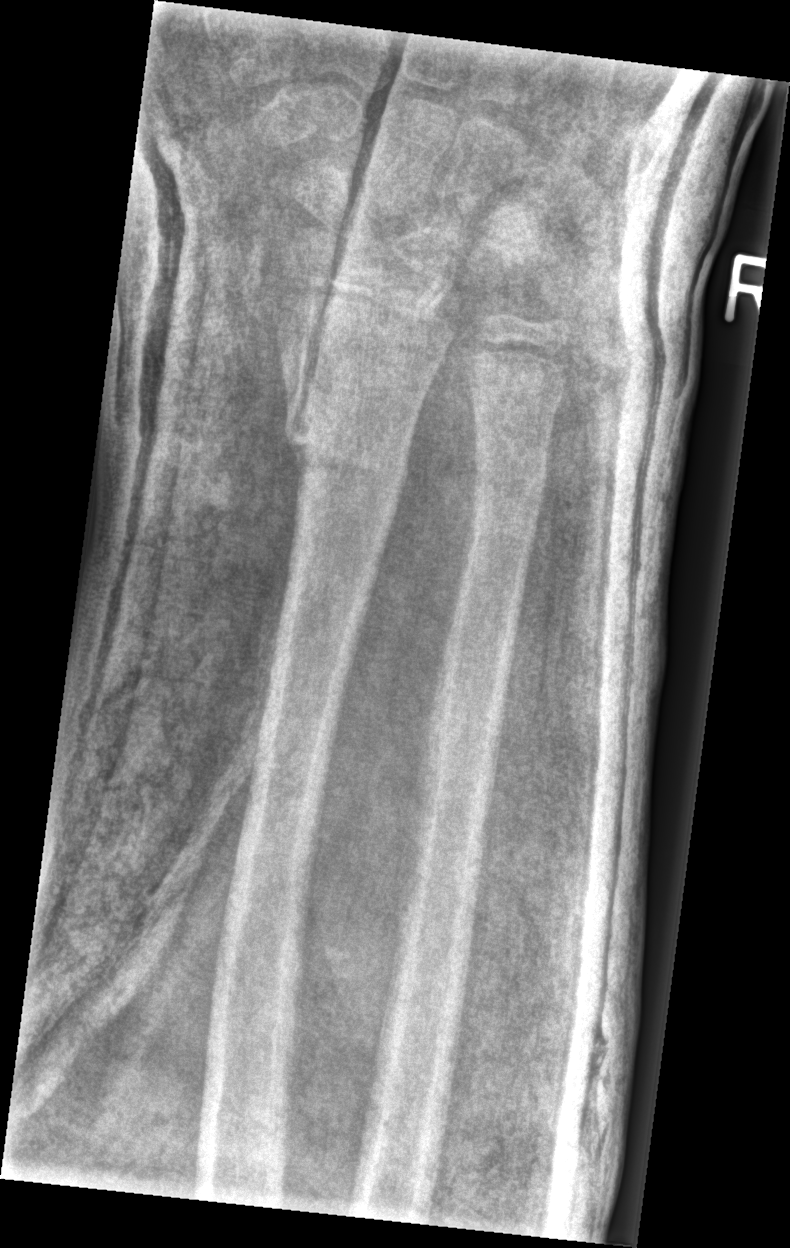

R wrist XR, PA projection:
{"_coords": "pixel coordinates, top-left origin, xyxy", "fracture": "2 @ [296, 431, 412, 501]; [471, 457, 549, 530]"}